Lat view, Lt plain radiograph of the wrist, 8.7-year-old boy, index exam:
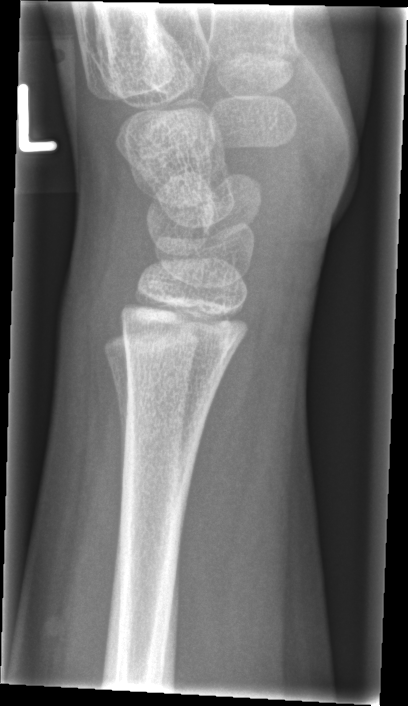
{"fracture": "none labeled"}